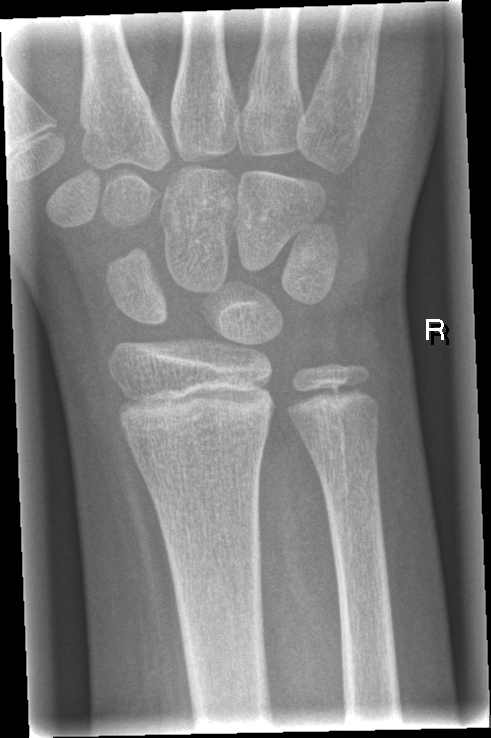

Frontal view | R wrist plain film | 11.2y M —
Q: Locate any fractures.
A: Fracture: none labeled